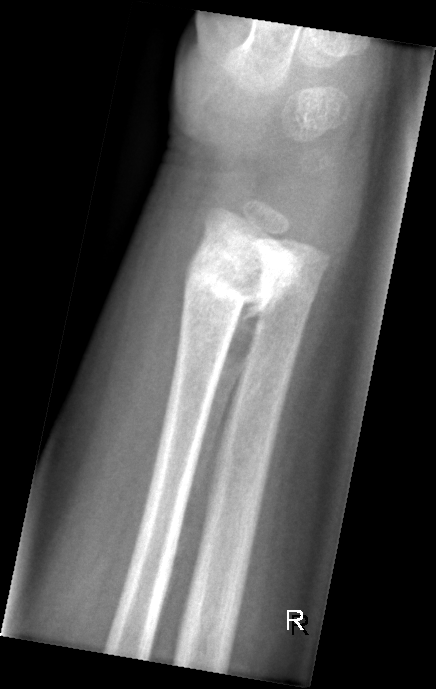

Right wrist pediatric wrist radiograph, lateral view, 62.8 mm image width.
fracture: 1 @ 176 246 288 324
AO code: 23r-M/3.1; 23u-M/2.1